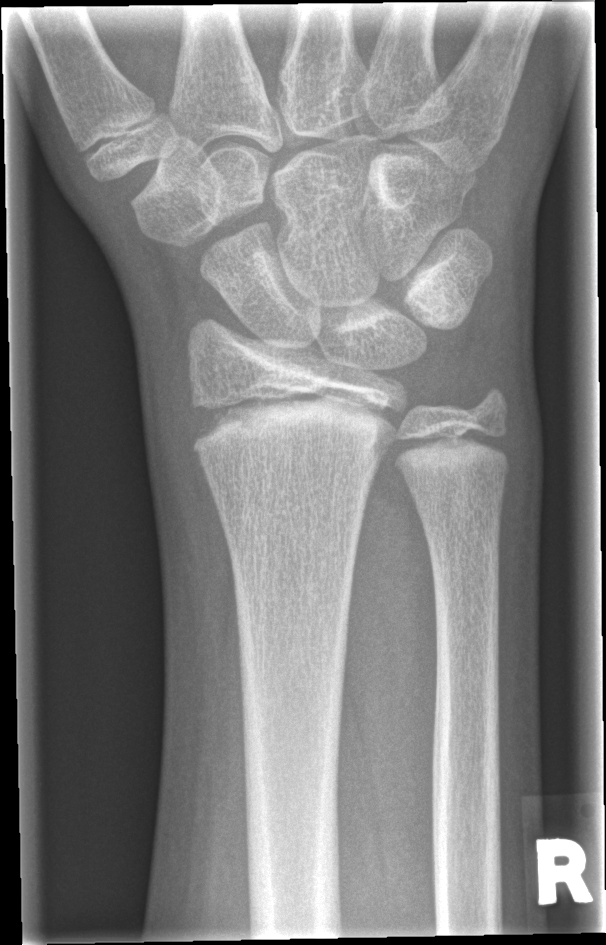
AP view | right wrist XR | 12.1-year-old boy | diagnosis uncertain | Siemens
Fracture: none labeled.